Lateral view, L wrist plain film, pediatric patient (girl, age 16.7), Siemens, 79.3 mm image width, 551 x 848 px.

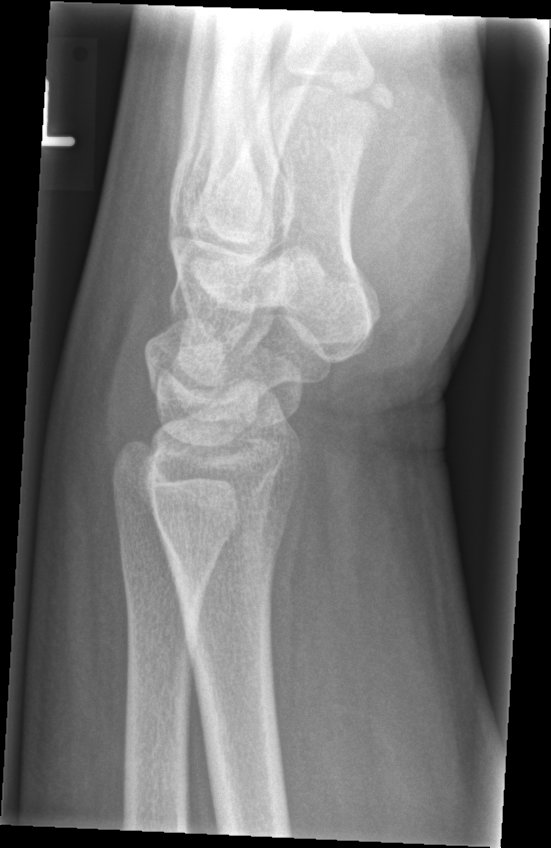

Fx: none.